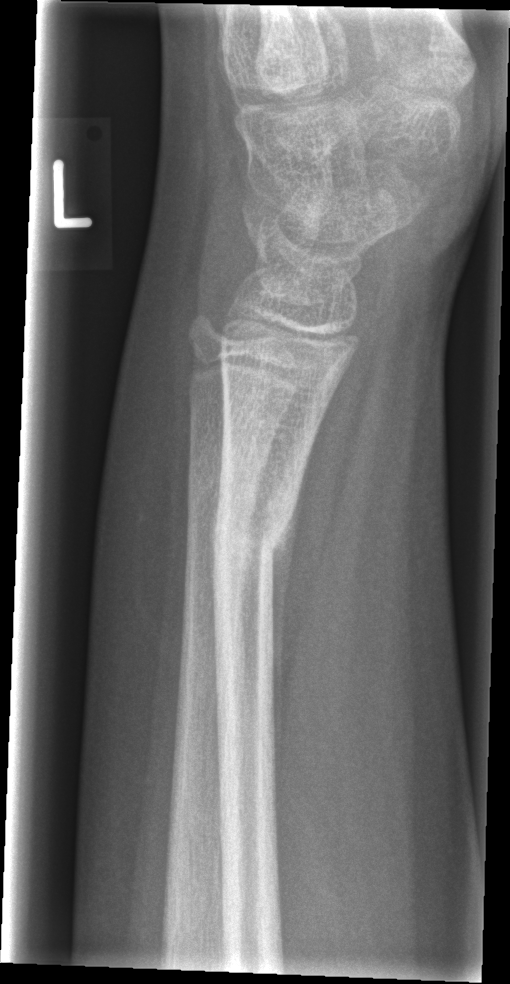 Lat; left wrist radiograph; 510 by 984 pixels.
Pixel coordinates, top-left origin, xyxy.
Fracture identified at [208, 488, 303, 575].
One periosteal thickening at [267, 461, 305, 809].
Osteopenic.